Lt wrist plain film · lat projection · image 78.5 mm wide · 545x1216. 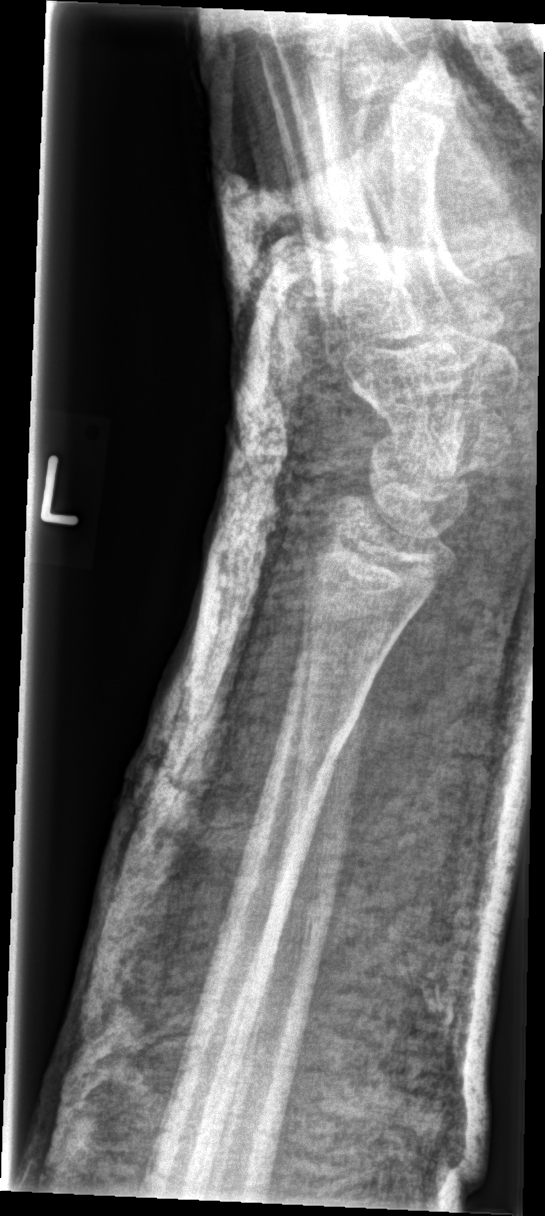

One bone fracture at (274, 690, 367, 770).
AO code 23r-M/3.1; 23u-M/2.1.